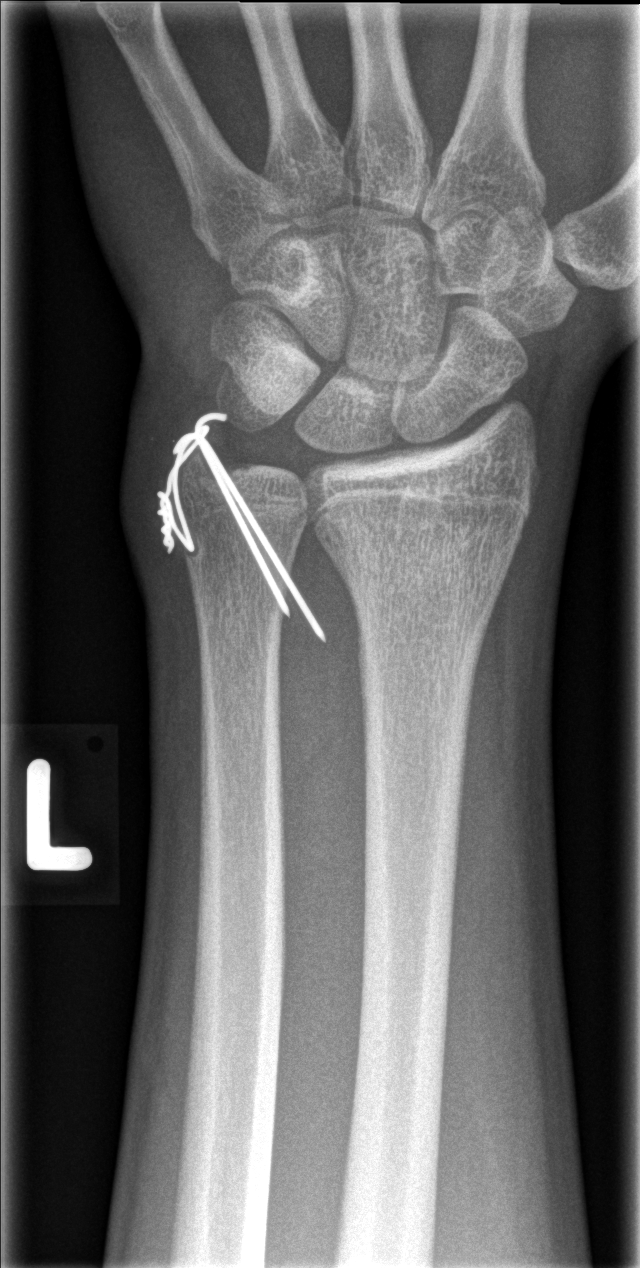
Frontal projection · Lt wrist plain film · male, 15.6 yo · detector: Siemens —
(bounding boxes in image-pixel xyxy)
AO code: 23r-M/2.1; 23u-E/7
Fx: [320, 509, 524, 624]
Metal: 1 @ [152, 407, 328, 645]